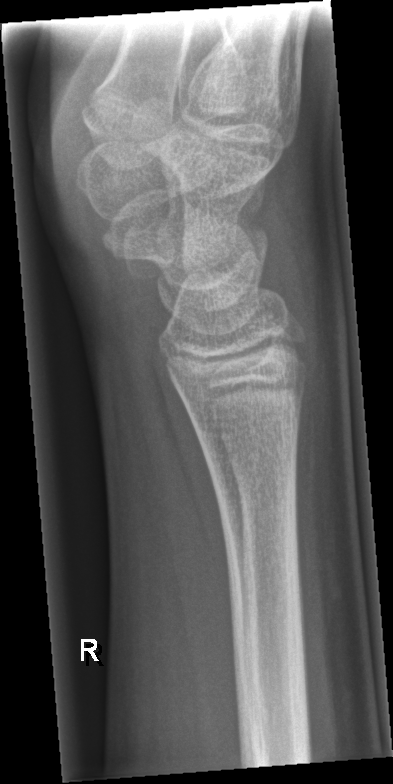

Lateral projection | R wrist plain film | pediatric patient (female, age 11.3) | detector: Siemens.
bone fracture: none labeled